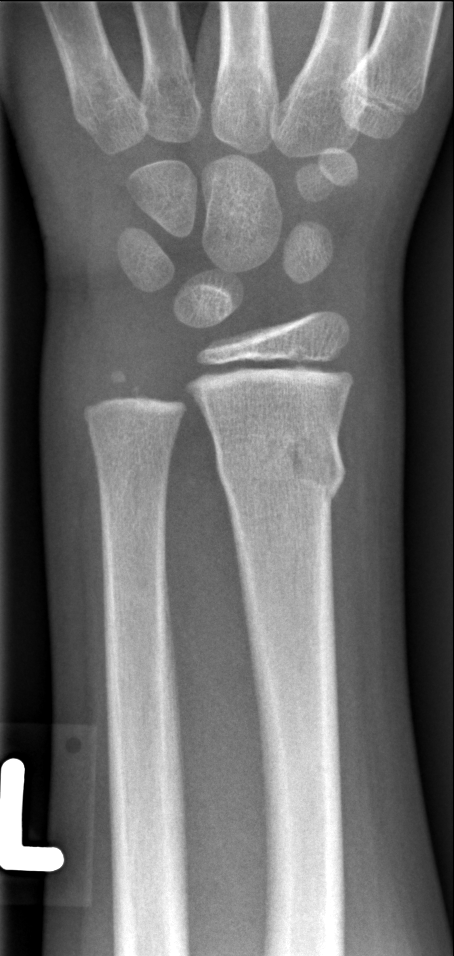

PA view · L wrist plain film · boy, 8 yo —
FINDINGS — Fracture classified AO/OTA 23r-M/2.1. One fracture at 213,424,349,509.